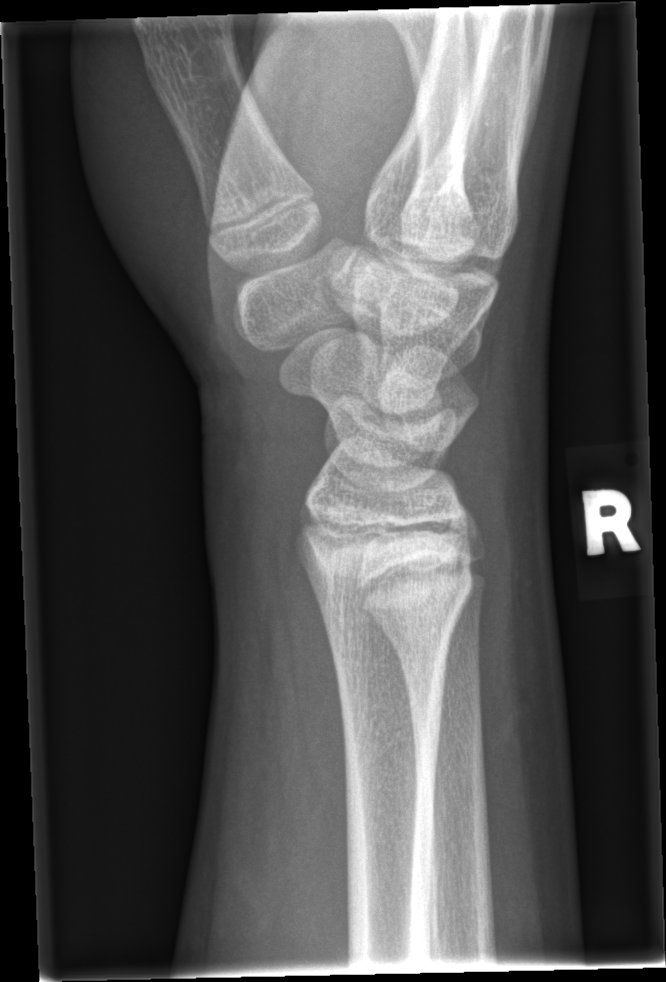
Lateral projection · Rt wrist X-ray · pediatric patient (boy, age 14.5) —
(bounding boxes in image-pixel xyxy)
bone fracture: [x1=318, y1=571, x2=477, y2=649]